Lat view, right wrist pediatric wrist radiograph, follow-up, acquired on Siemens, 95.8 mm image width, image size 665x1118 —
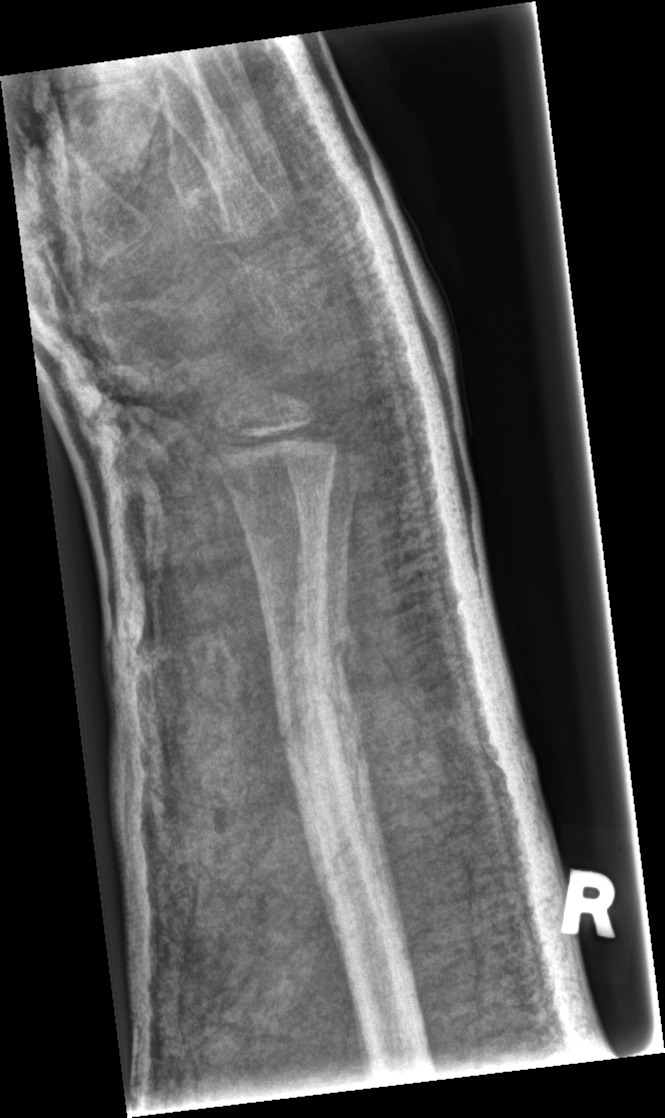 Findings: (bounding boxes in image-pixel xyxy) Fx identified at 272,597,378,853. Fracture classified AO/OTA 22-D/2.1.